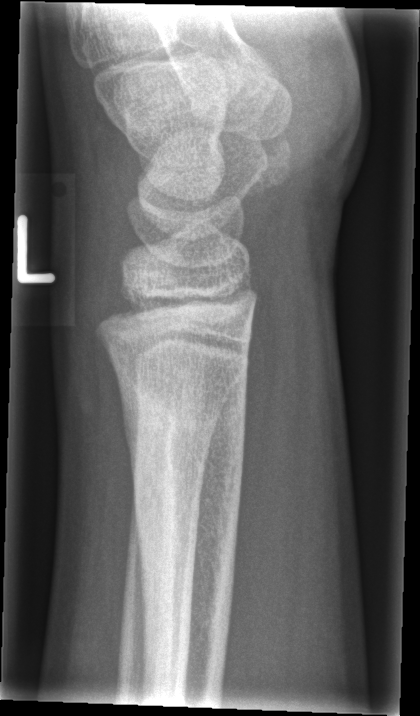
Lateral | Lt pediatric wrist radiograph | age 12.7 y, boy | image width 60.5 mm —
fracture = 119 368 252 628
AO code = 23r-M/2.1; 23u-E/7